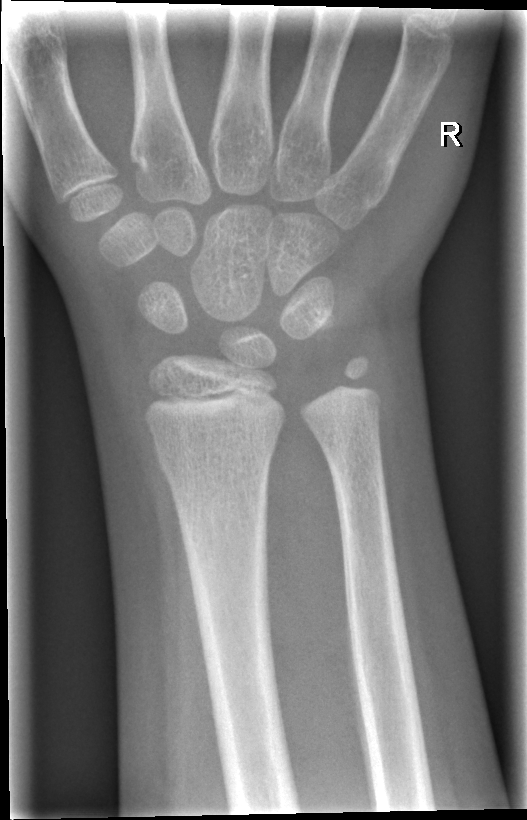 Posteroanterior projection · R plain radiograph of the wrist · index exam —
# coordinates are [x1, y1, x2, y2] in image pixels
fracture: 1 @ (153, 435, 280, 483)
ao: 23r-M/2.1